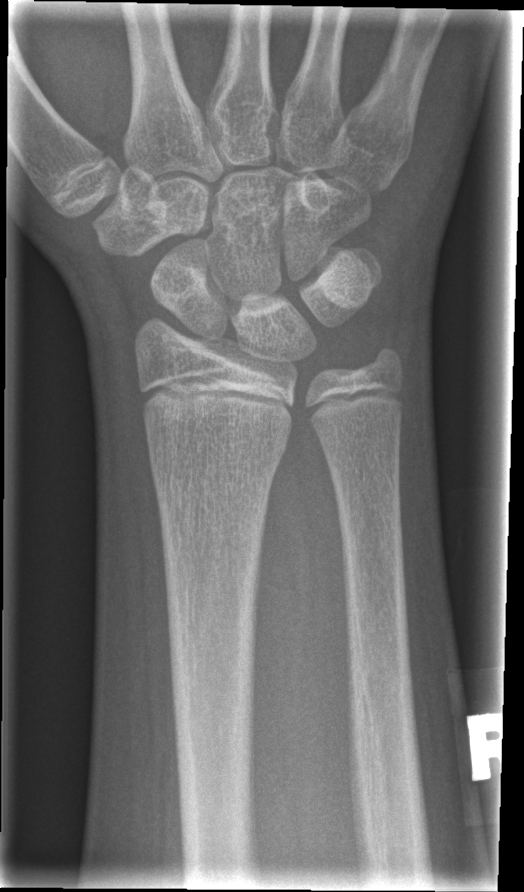 Rt wrist plain film | frontal projection | 12.4-year-old female | image 75.5 mm wide:
FINDINGS: No fracture annotation.